Frontal projection; R wrist radiograph; 9.4y F; image 74.3 mm wide —

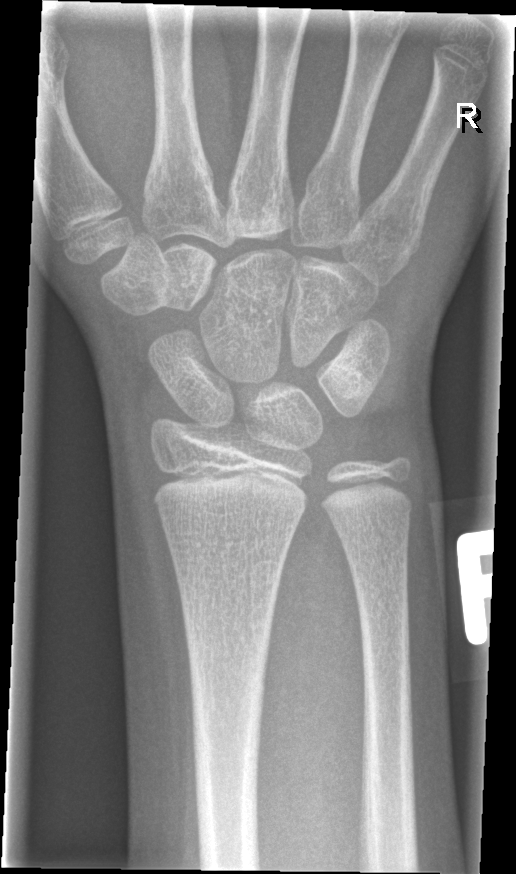

FINDINGS — Fx: none.